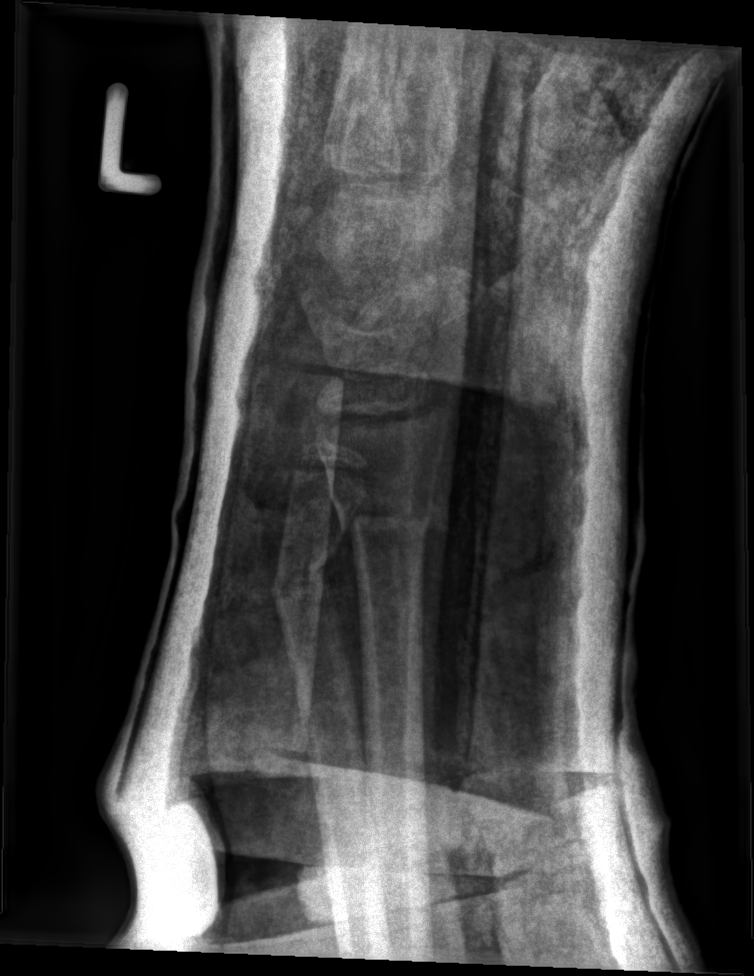
Left wrist plain film, lateral, imaged through cast, 754 x 976 px:
Findings: (boxes as x1,y1,x2,y2 (top-left / bottom-right, pixel units)) Fracture identified at (326, 487, 438, 544), (269, 544, 333, 612). AO code 23-M/3.1; 23u-E/7.